Left plain radiograph of the wrist | posteroanterior projection | pediatric patient (boy, age 5.6) | initial study
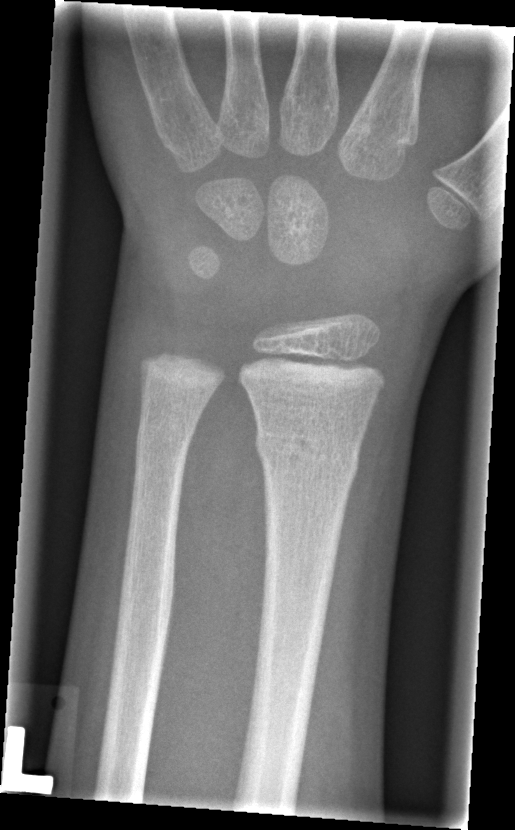
* Boxes as x1,y1,x2,y2 (top-left / bottom-right, pixel units).
* Two bone fractures at [250, 424, 364, 487] [133, 418, 195, 465].
* Fracture classified AO/OTA 23-M/2.1.